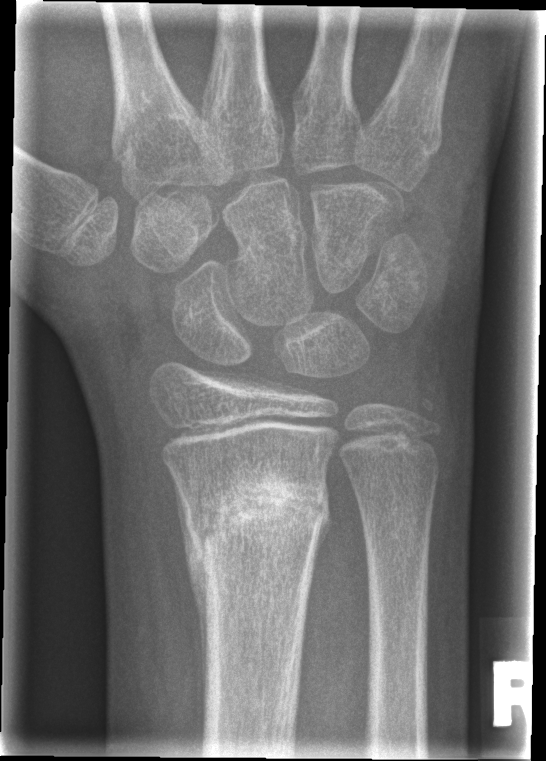 AP projection; right wrist plain film; 12y M; follow-up study.
* Bounding boxes in image-pixel xyxy.
* Periosteal new bone identified at (left=172, top=475, right=211, bottom=703); (left=311, top=476, right=333, bottom=584).
* AO/OTA classification: 23r-M/3.1; 23u-E/7.
* Decreased bone density (osteopenia).
* One bone fracture at (left=186, top=473, right=333, bottom=568).